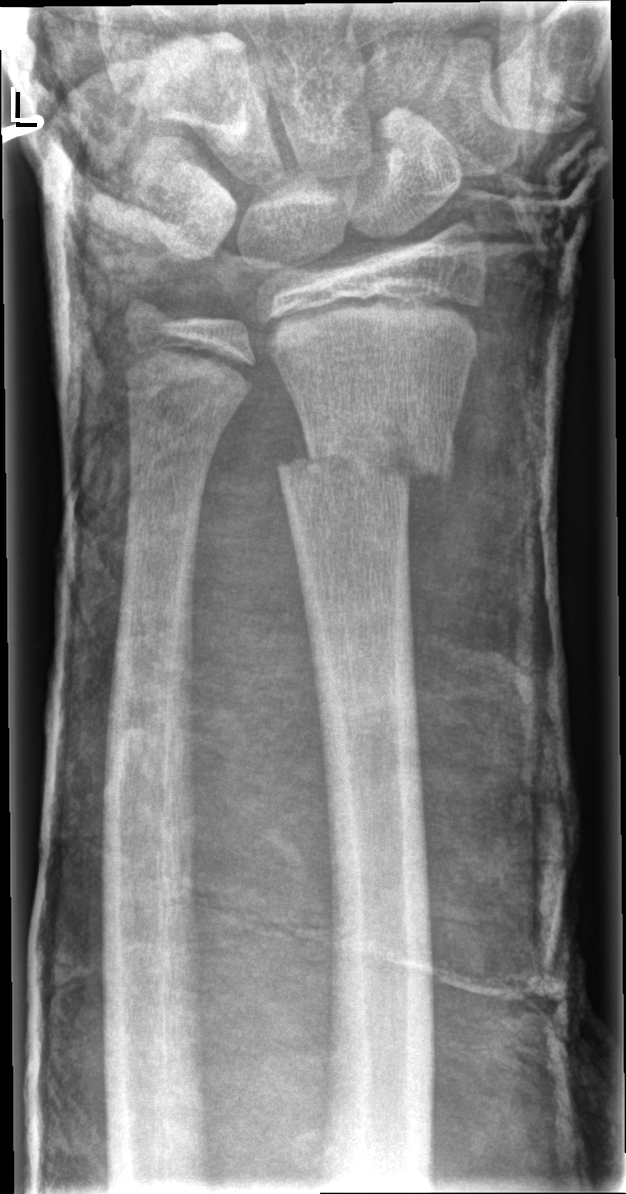

Frontal view, left wrist radiograph, cast present, image size 626x1194:
* Fracture — [x1=272, y1=418, x2=457, y2=494].
* Fracture classified AO/OTA 23r-M/3.1; 23u-M/2.1.